Left wrist XR · lateral projection · 10.8y F
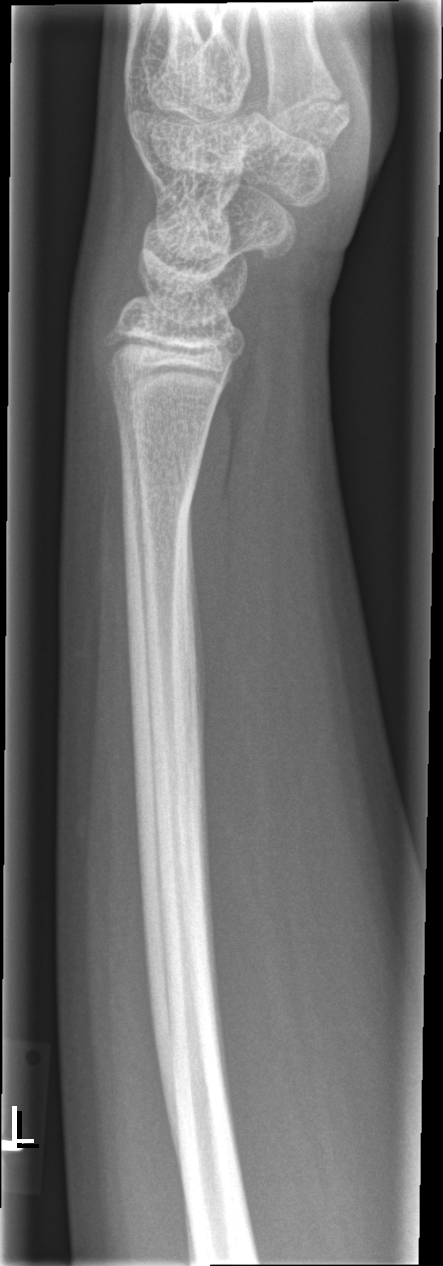 • Fracture identified at (120, 472, 197, 550).
• AO code 23r-M/2.1.